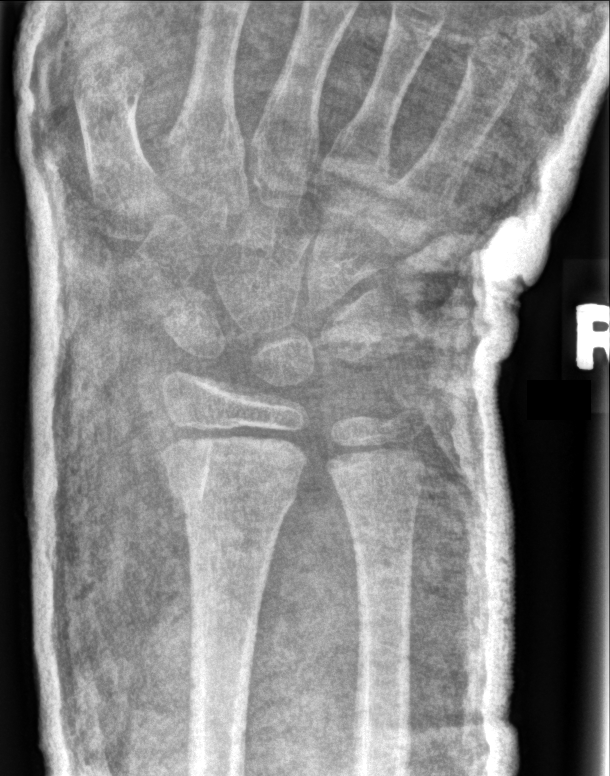

Right wrist radiograph, PA view, boy, 10.1 yo, subsequent exam, cast present
FINDINGS: (pixel coordinates, top-left origin, xyxy) Fracture — 165 467 303 524.